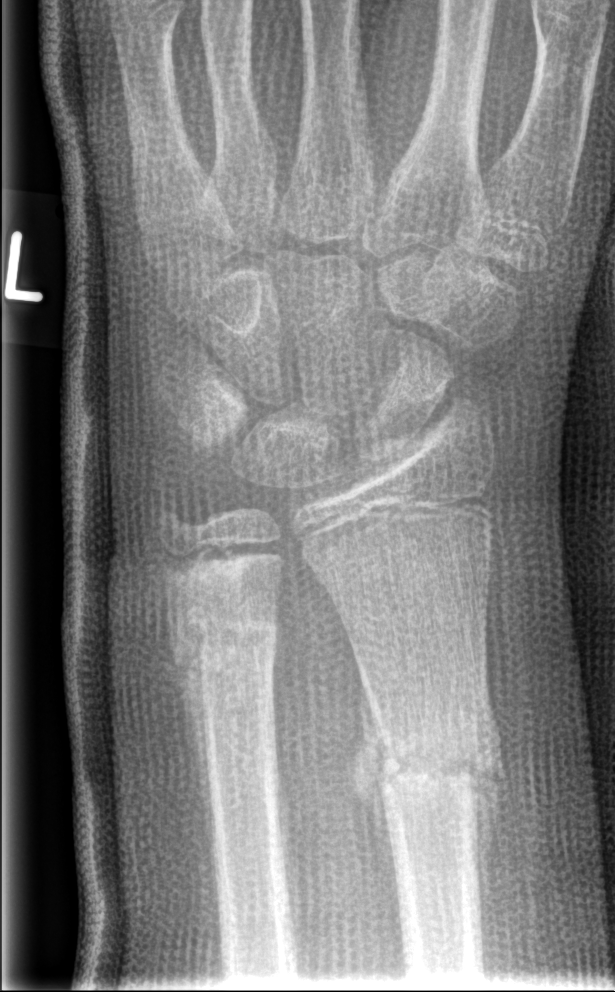
Left wrist radiograph · posteroanterior view · boy, 11.4 yo.
Boxes as x1,y1,x2,y2 (top-left / bottom-right, pixel units).
AO code 22r-D/4.1; 23u-M/3.1.
Bone fracture: 361 716 496 820
  171 586 277 690.
Periosteal thickening identified at 172 595 216 909; 350 671 397 859; 473 655 505 867.